R wrist plain film; lateral projection; girl, 4.1 yo; Siemens
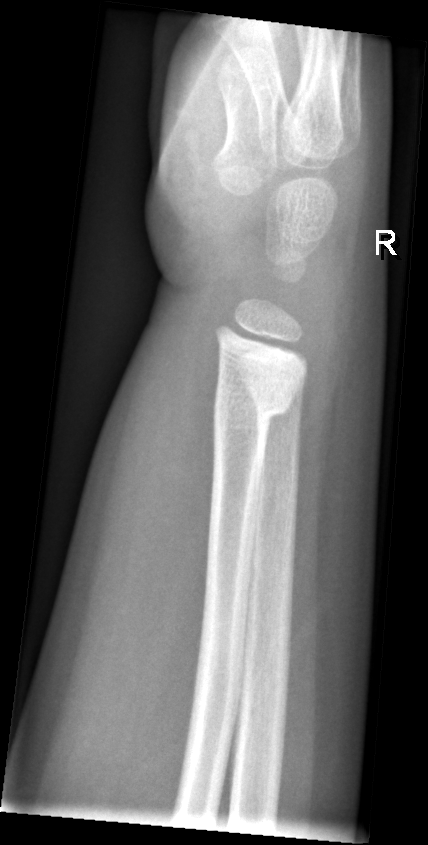 Q: Any fracture seen?
A: One bone fracture at [210, 386, 294, 436]